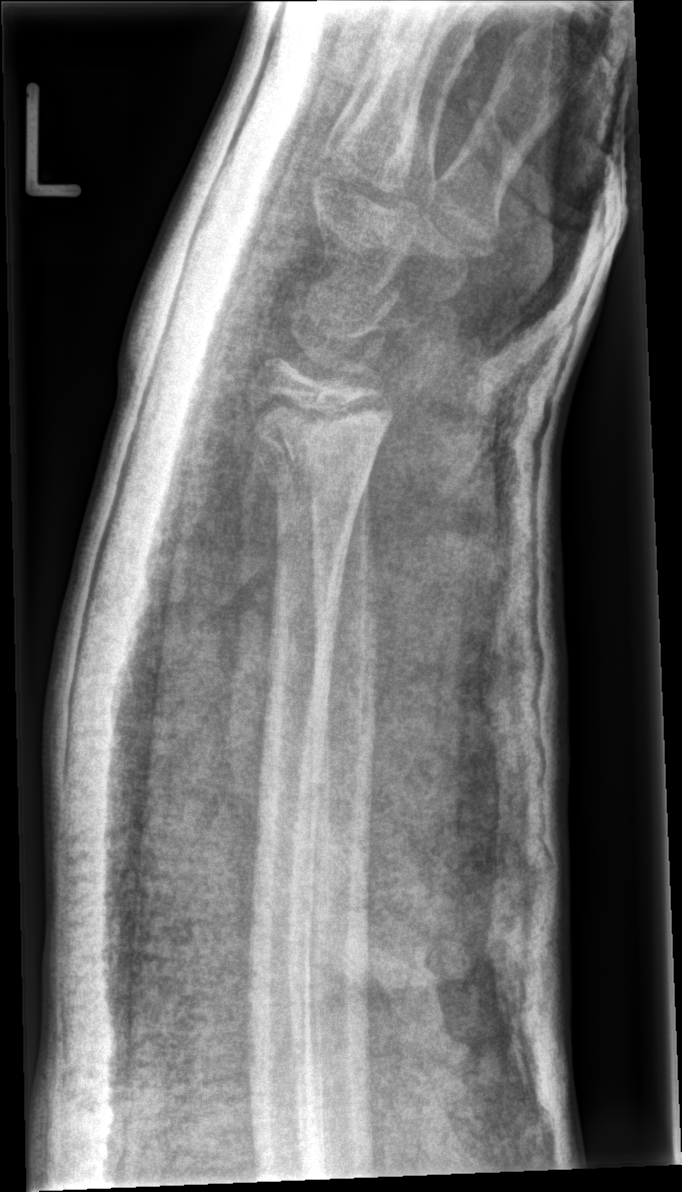
L wrist X-ray; lat projection; age 10.2 y, girl:
fracture: 1 @ [x1=241, y1=401, x2=398, y2=510]